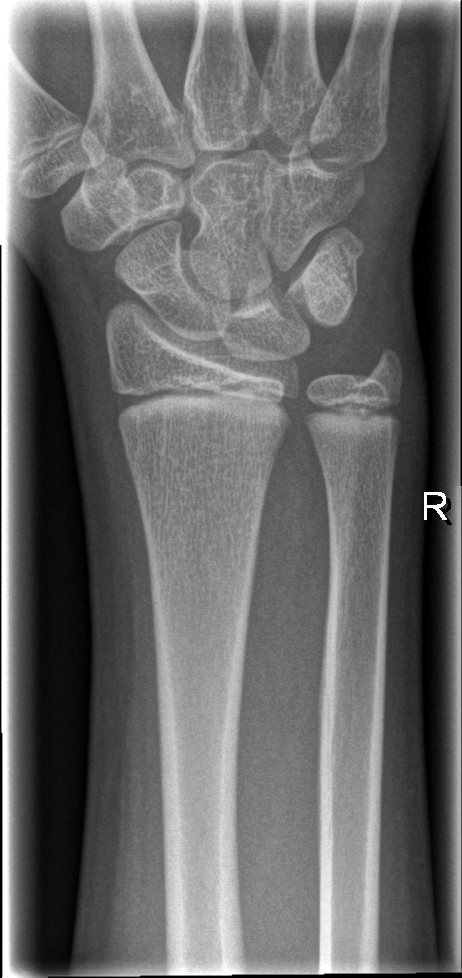

PA, right wrist X-ray, pediatric patient (girl, age 12.6), index exam
  fracture: none labeled